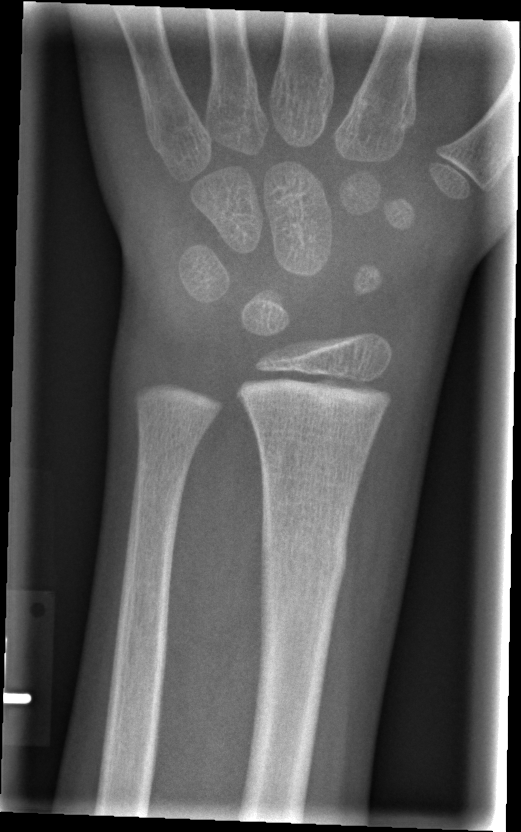
PA view | Lt wrist XR | pediatric patient (male, age 6.5) | image size 521x832:
# coordinates are [x1, y1, x2, y2] in image pixels
fracture: (255, 519, 350, 591)